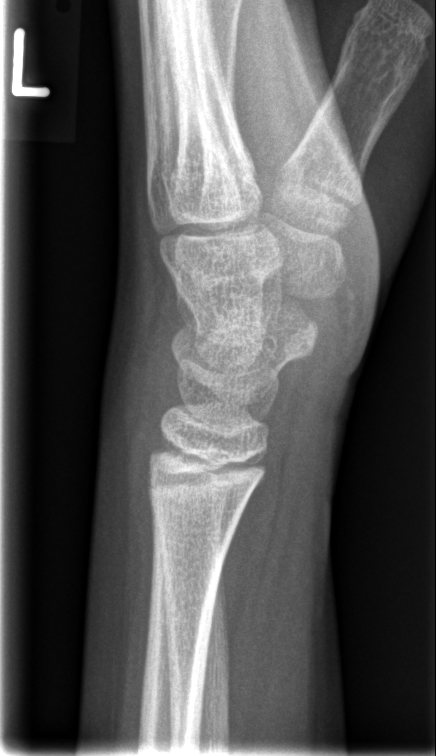

Lateral view · L wrist X-ray · age 9.9 y, girl · detector: Siemens · image size 436x756:
No fracture labeled.